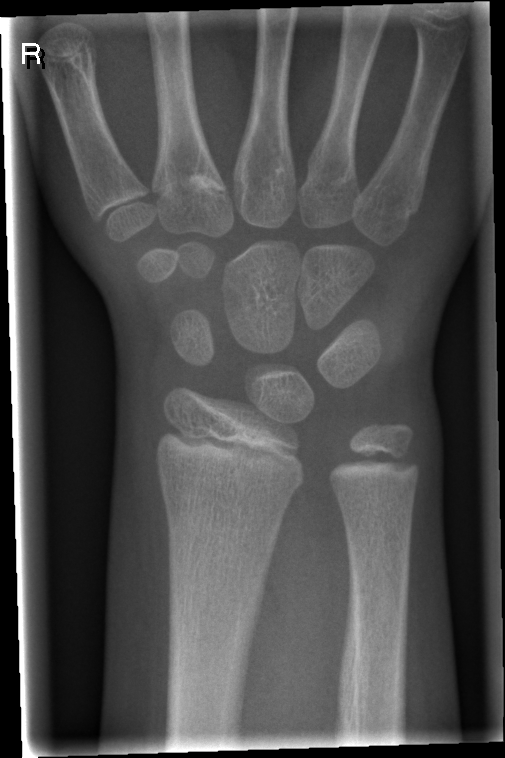

Posteroanterior view, right wrist plain film, presentation radiograph
Fx: none.